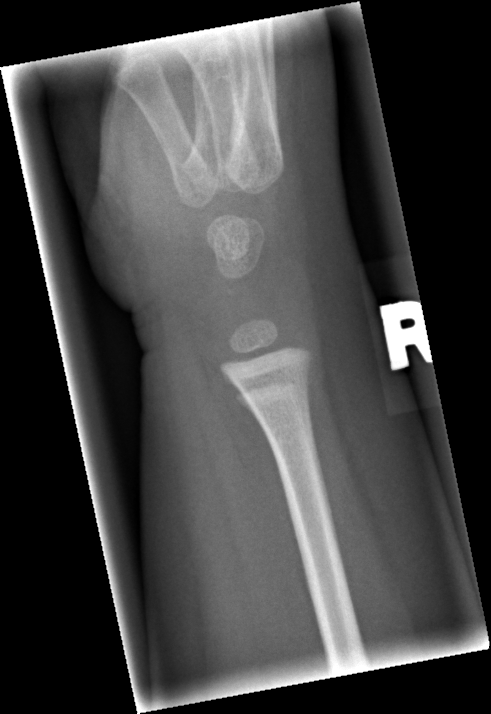 Right wrist radiograph, lat view, pediatric patient (girl, age 2.5), presentation radiograph.
Findings: Fracture: none labeled.